L wrist XR; subsequent exam. 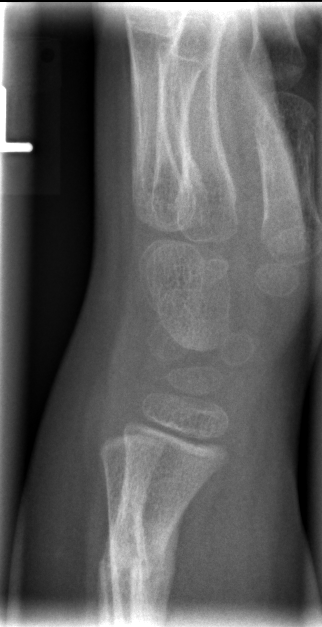 Boxes as x1,y1,x2,y2 (top-left / bottom-right, pixel units). One Fx at <95,515>-<178,612>. Fracture classified AO/OTA 23r-M/3.1; 23u-M/2.1.